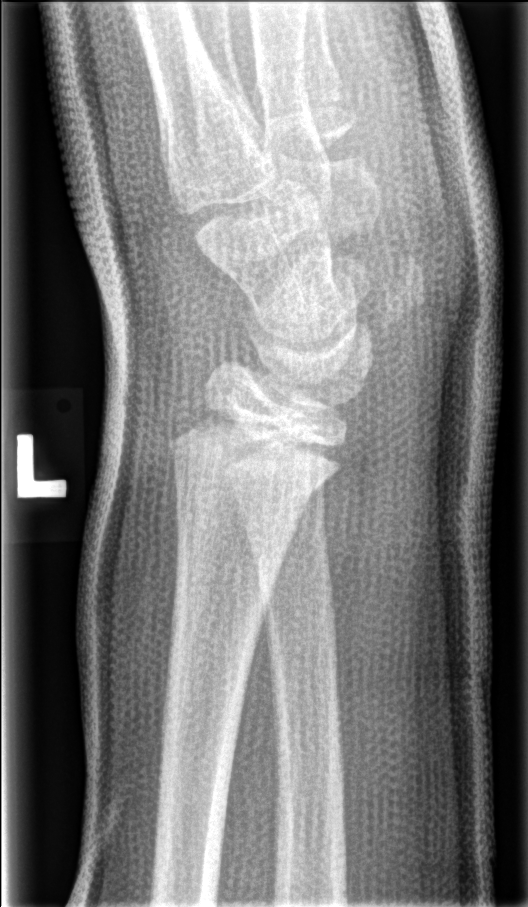
L plain radiograph of the wrist, lateral view, cast present —
{
  "_coords": "pixel coordinates, top-left origin, xyxy",
  "fracture": "bbox(167, 402, 346, 515)"
}